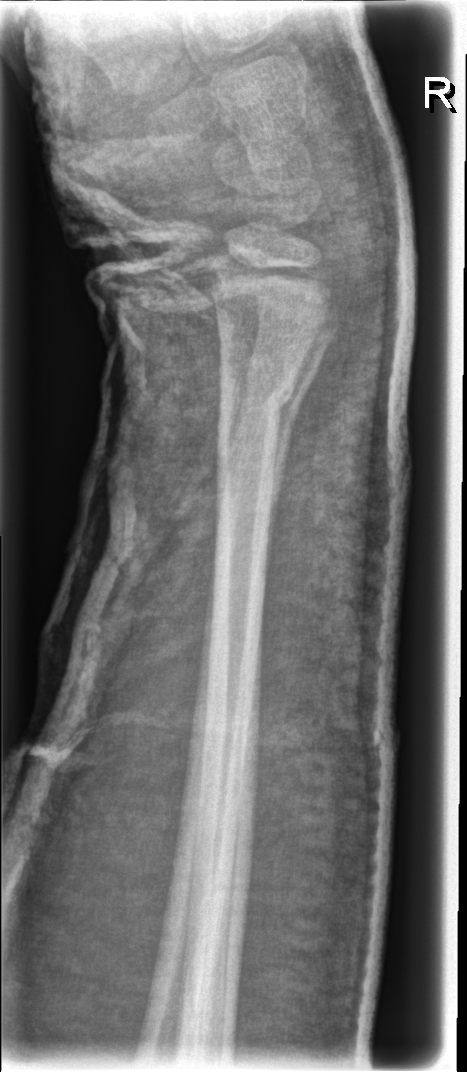
Lateral · right wrist XR · follow-up study · image 67.2 mm wide:
* Coordinates are [x1, y1, x2, y2] in image pixels.
* Fracture: <216,378>-<298,430>.
* AO code 23r-M/2.1.